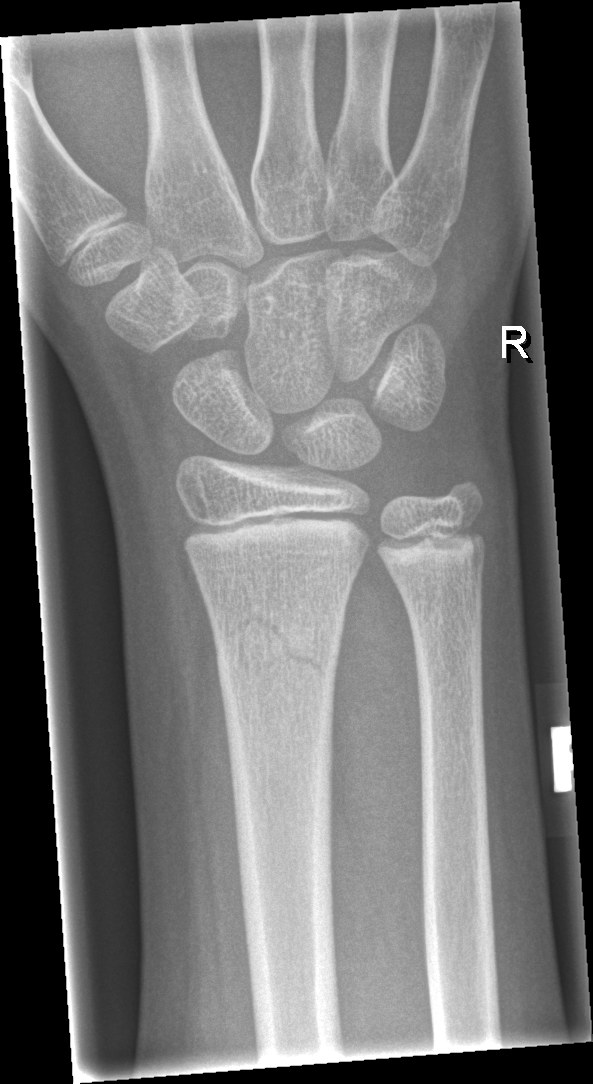

Rt wrist XR · PA view
  # bounding boxes in image-pixel xyxy
  fracture: 1 @ 208,600,343,701
  ao: 23r-M/3.1